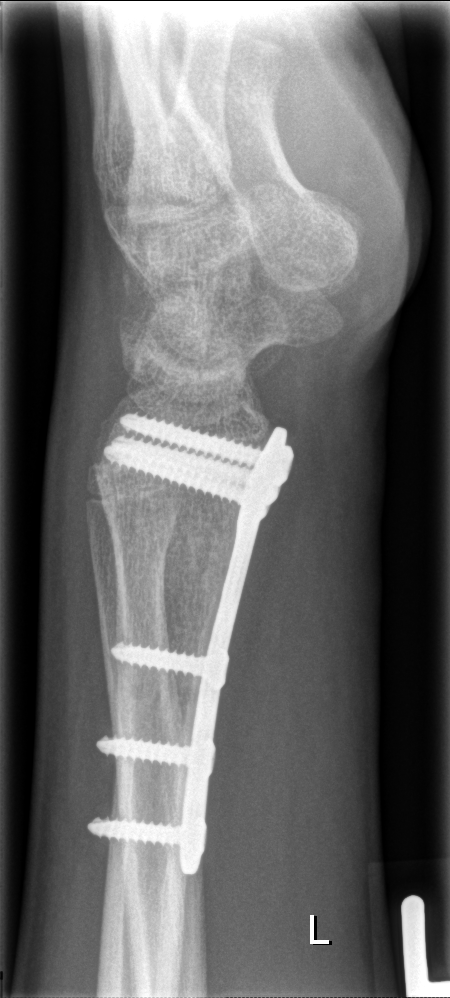
Lat | L wrist radiograph | subsequent exam:
No fracture bounding box.
Decreased bone density (osteopenia).
One metallic implant at (84, 407, 296, 877).